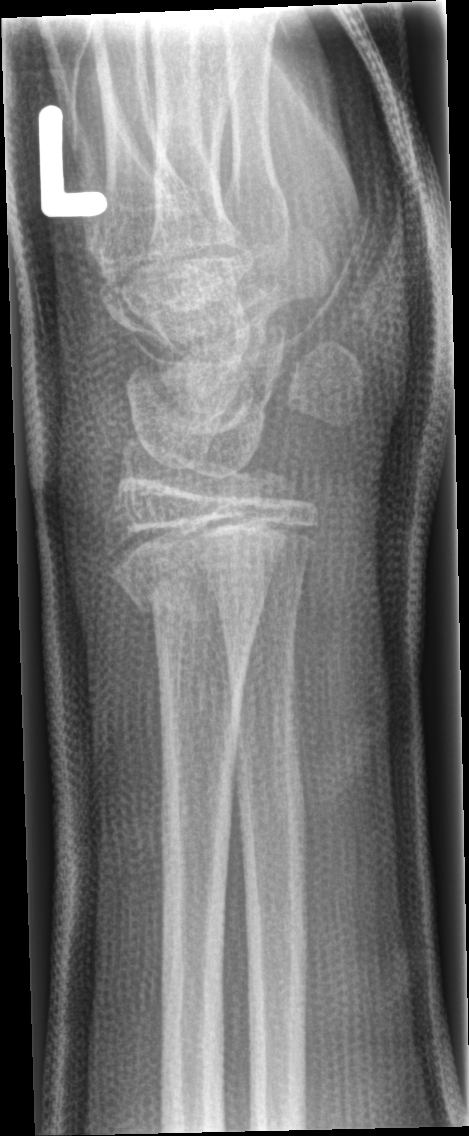 Lateral; left wrist X-ray; pediatric patient (male, age 14.3); subsequent exam —
• Fx — (103, 514, 288, 616).